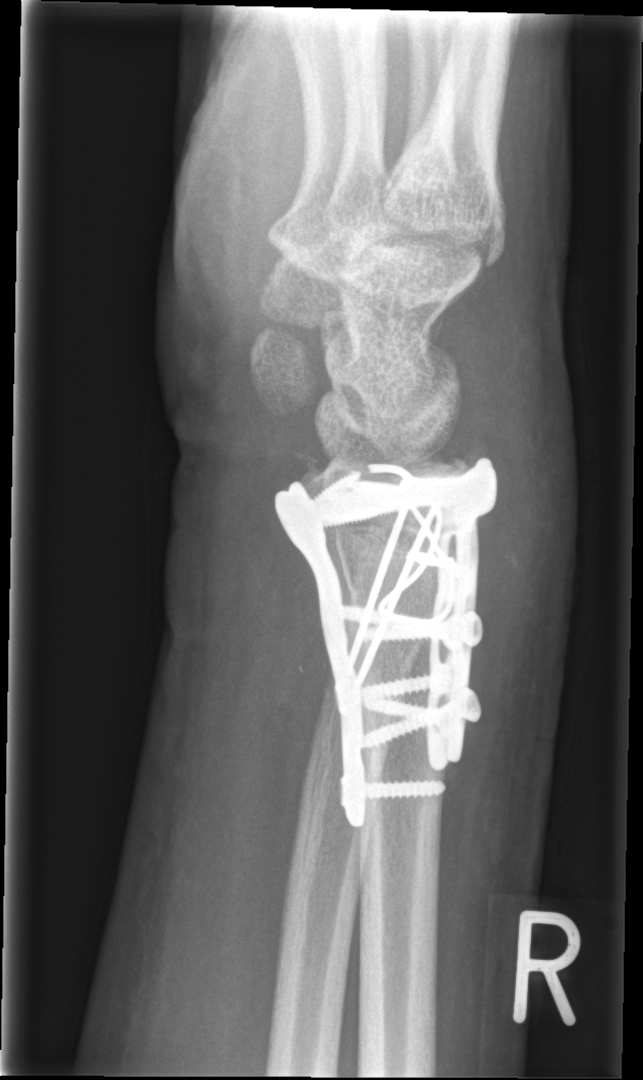

Lateral view, R plain radiograph of the wrist, 15.7y M
(bounding boxes in image-pixel xyxy)
metallic hardware: <269,454>-<498,827>
bone fracture: none labeled